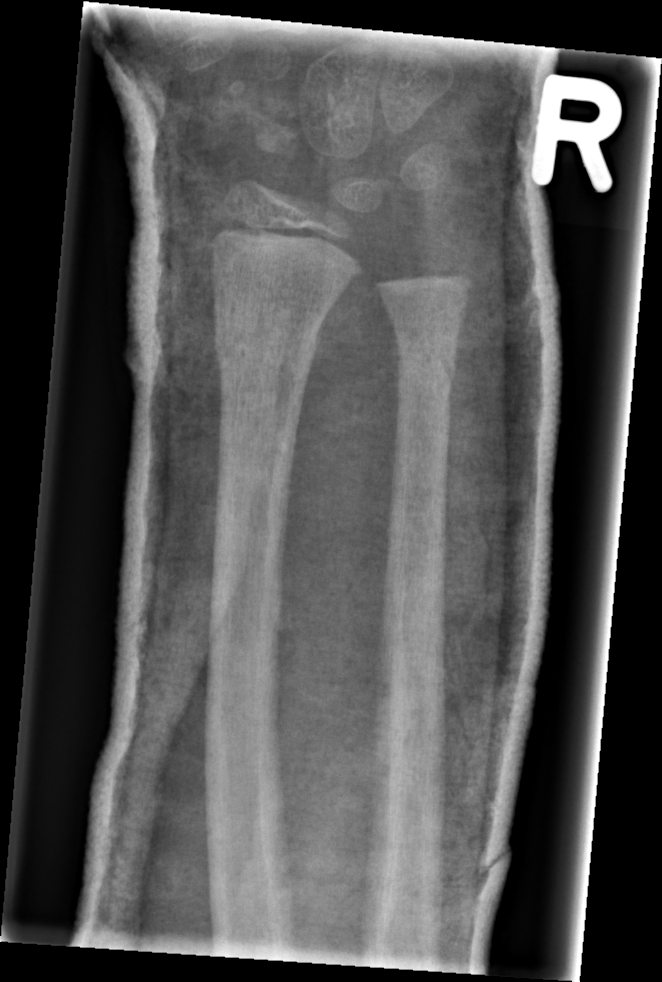 Posteroanterior · R wrist radiograph · 7-year-old boy · follow-up · cast present:
(boxes as x1,y1,x2,y2 (top-left / bottom-right, pixel units))
Q: Any fracture seen?
A: Fracture: 212,313,319,377 | 393,331,460,392